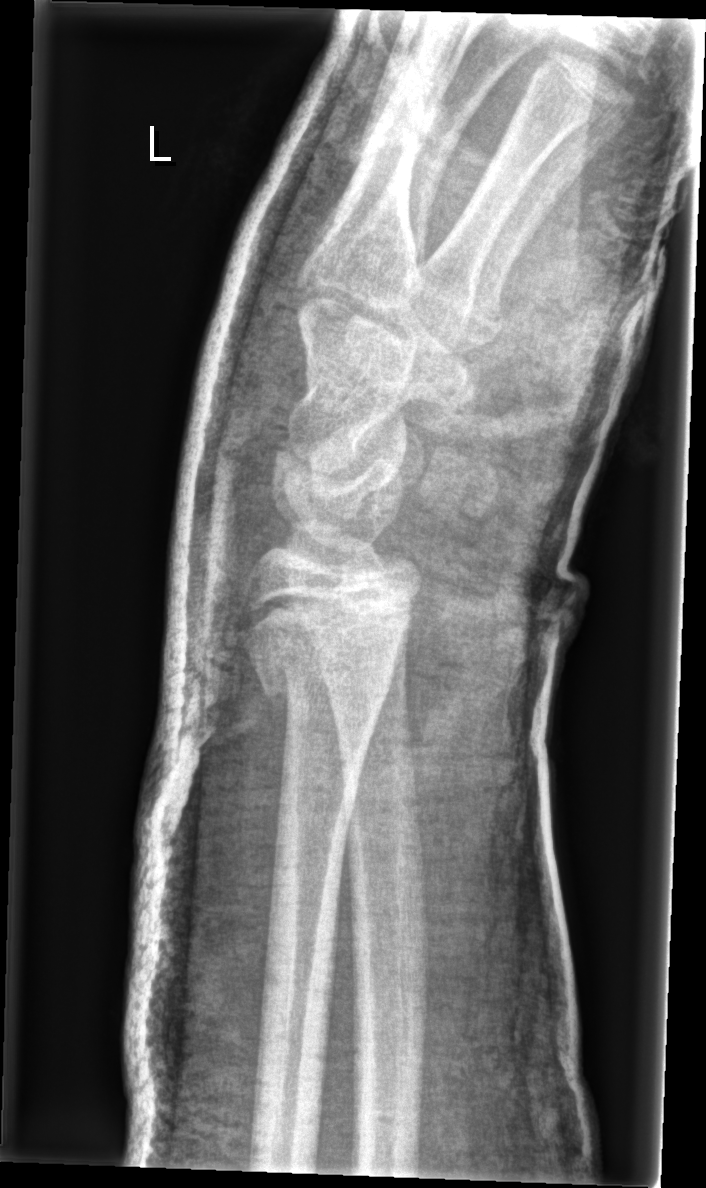

Lateral projection; Lt wrist radiograph; 13.9y M:
• Fracture: (242, 588, 415, 704).